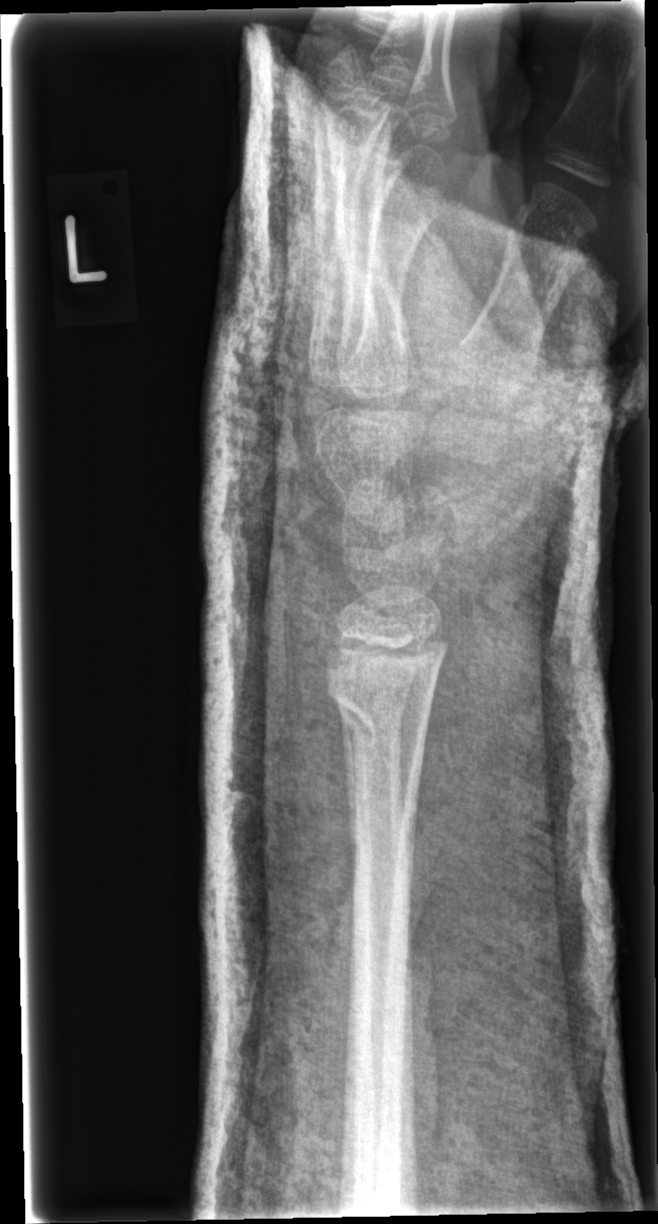
Lateral view, Lt wrist X-ray, imaged through cast
FINDINGS — Fracture identified at (left=321, top=677, right=437, bottom=760). AO/OTA classification: 23r-M/3.1; 23u-M/2.1.